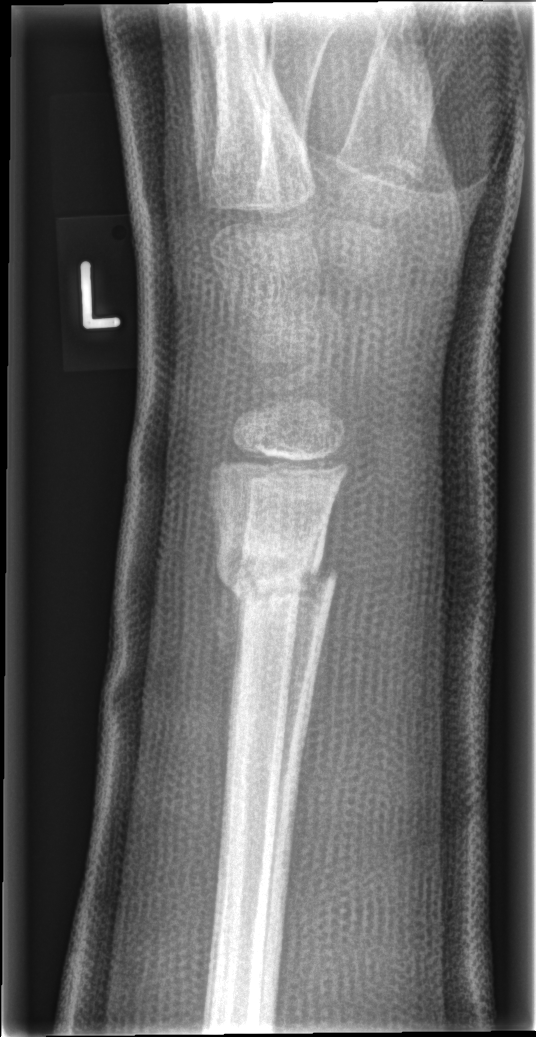 Lateral view · Lt plain radiograph of the wrist · age 8.6 y, boy · Siemens —
- Fracture identified at [x1=211, y1=540, x2=340, y2=615].